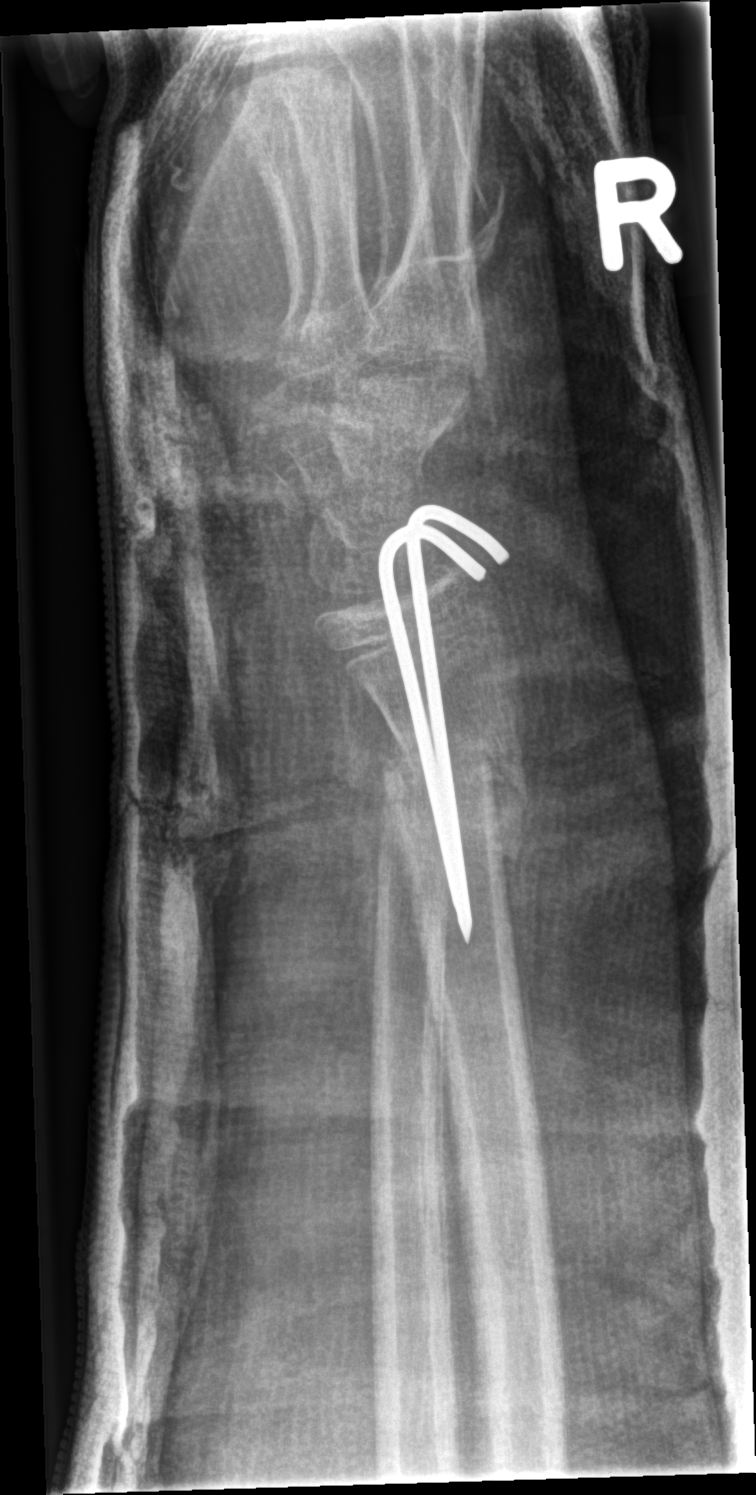

Lateral projection; right wrist plain radiograph of the wrist; 14.2-year-old male
(boxes as x1,y1,x2,y2 (top-left / bottom-right, pixel units))
Bone fracture: (left=372, top=718, right=528, bottom=824)
AO code: 23-M/3.1; 23u-E/7
Metallic hardware: (left=375, top=500, right=515, bottom=948)